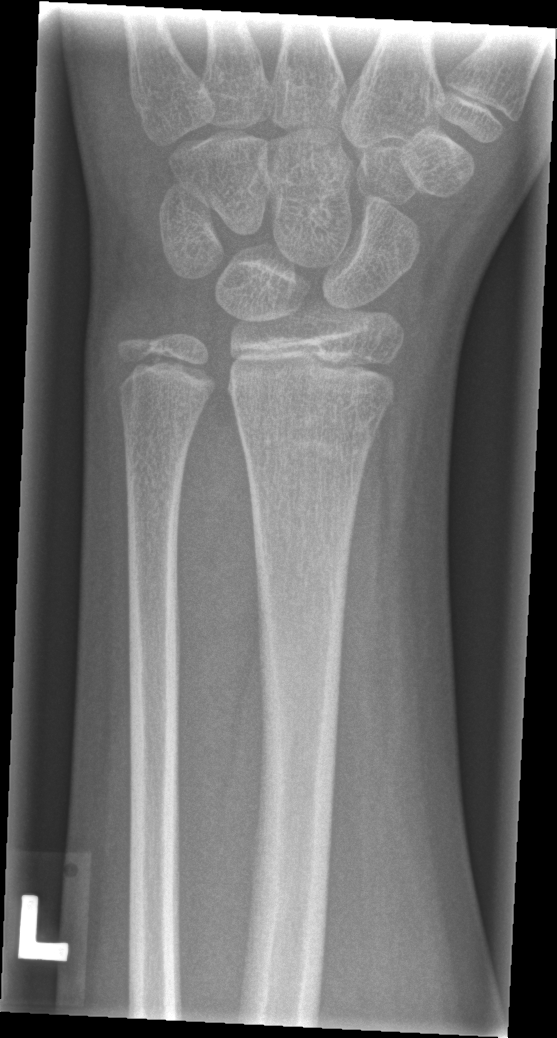
Left wrist plain film; AP view; age 9.3 y, male; image size 557x1038:
Bone fracture: [226, 349, 399, 473].